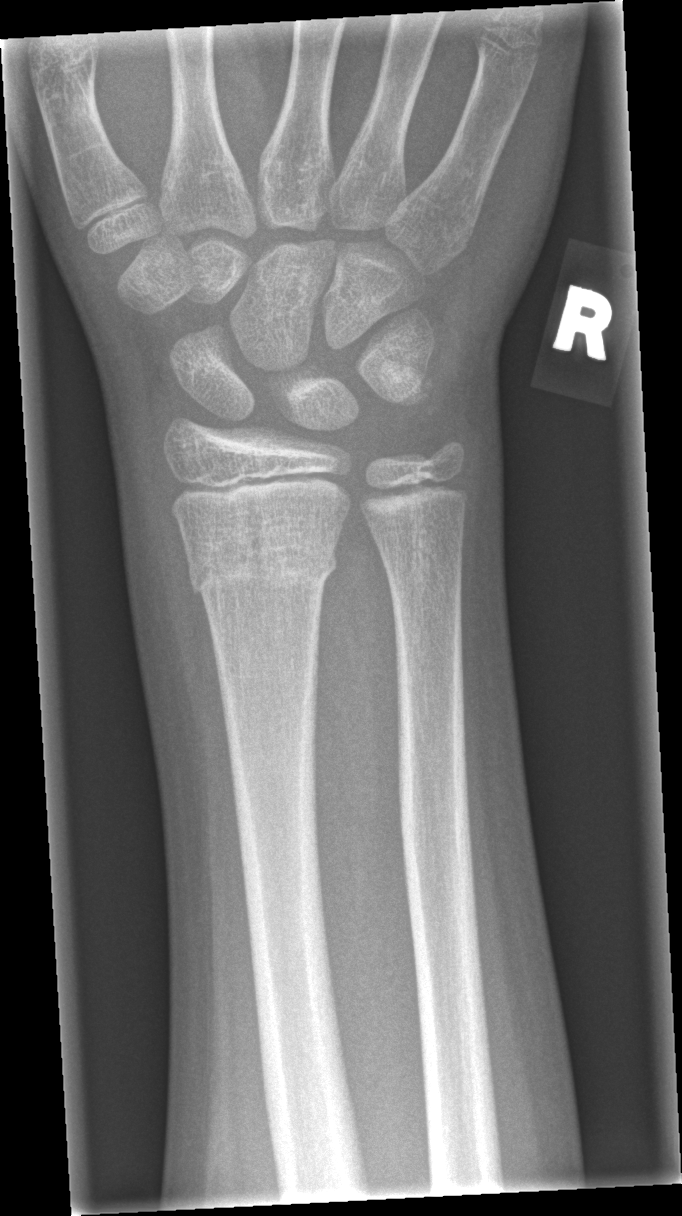
Right wrist pediatric wrist radiograph | PA/AP | male, 10 yo | initial study | 98.2 mm image width | 682 by 1216 pixels
Boxes as x1,y1,x2,y2 (top-left / bottom-right, pixel units). Fx: bbox(180, 527, 341, 602). Fracture classified AO/OTA 23r-M/3.1.